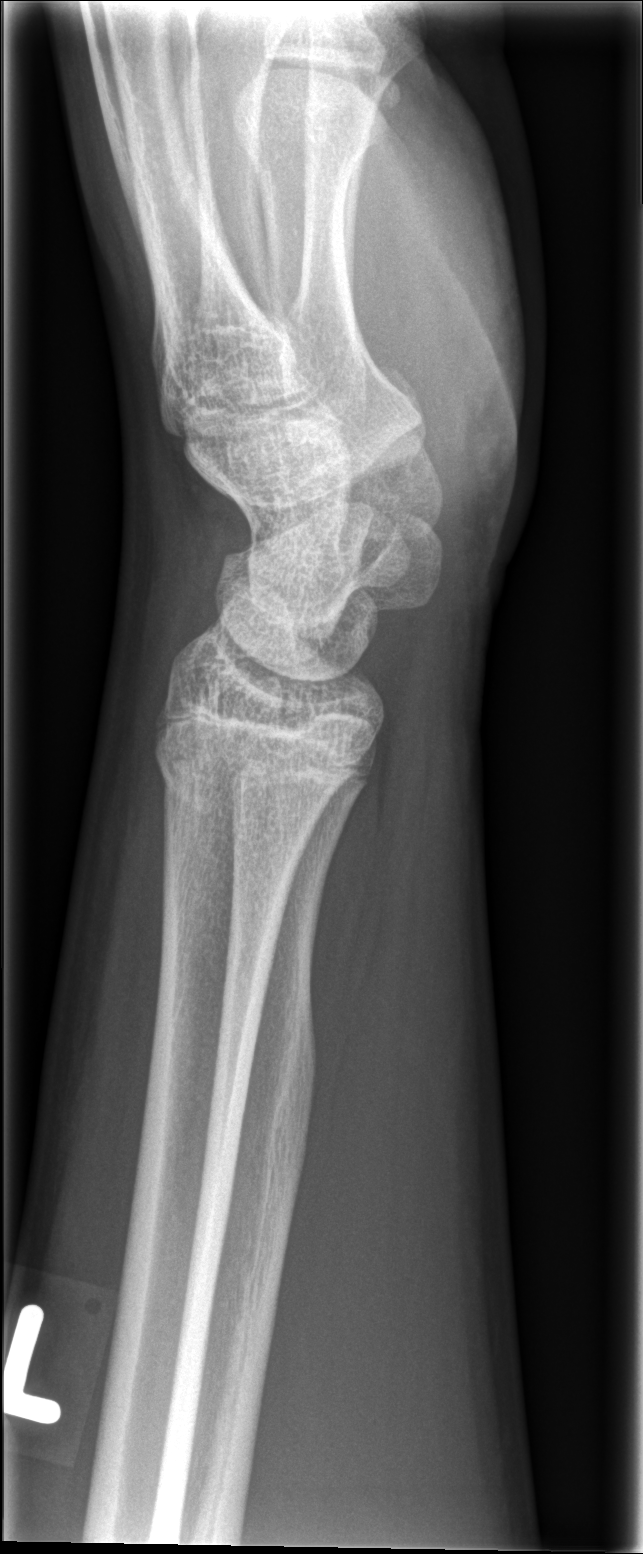

Lateral, Lt wrist X-ray, 17.3y M —
Q: Locate any fractures.
A: One fracture at [x1=151, y1=721, x2=335, y2=813]